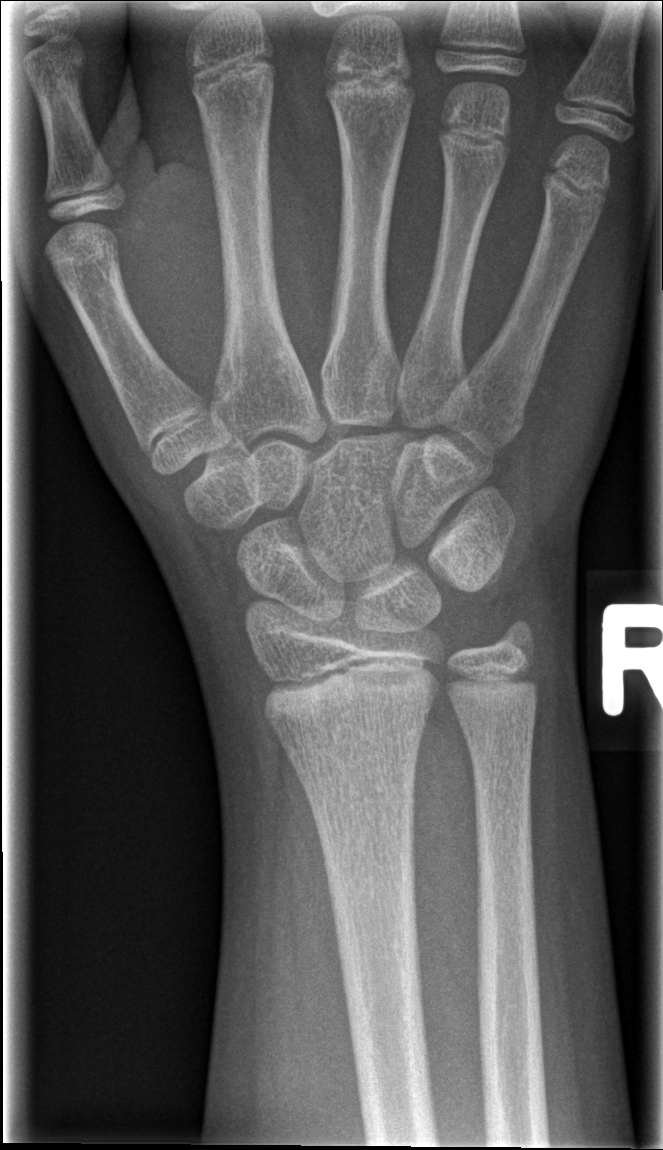

Posteroanterior projection · R wrist XR:
No fracture labeled.